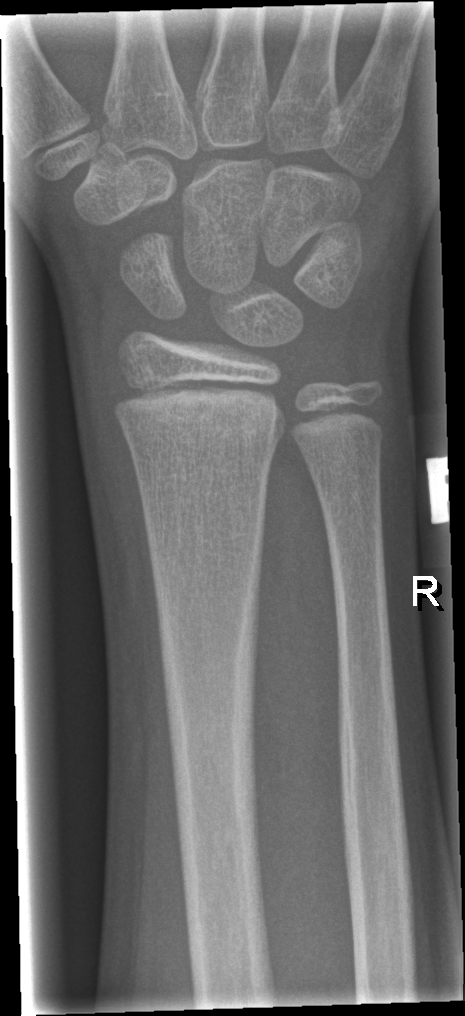 PA/AP view | right wrist plain radiograph of the wrist | pediatric patient (boy, age 11.1) | 465x1016
Pixel coordinates, top-left origin, xyxy. Fx identified at bbox(136, 378, 289, 442).